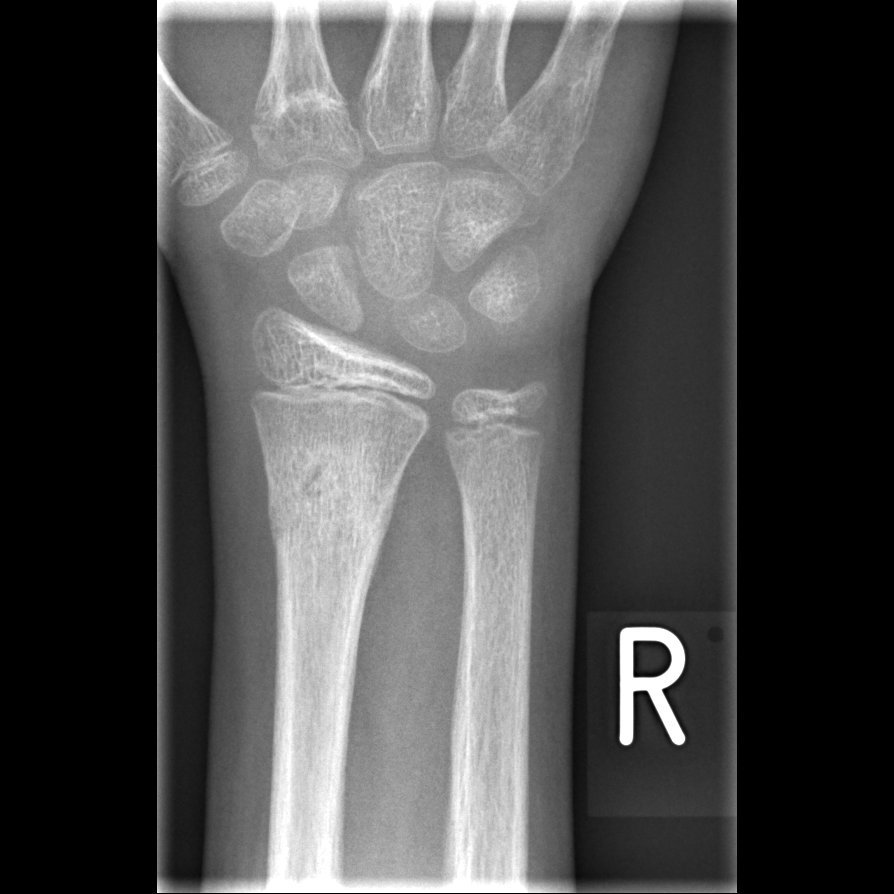 R wrist radiograph | PA/AP projection | pediatric patient (male, age 11.8) | follow-up study —
FINDINGS: (boxes as x1,y1,x2,y2 (top-left / bottom-right, pixel units)) Osteopenic. Bone fracture — bbox(261, 434, 400, 563). AO code 23r-M/3.1.